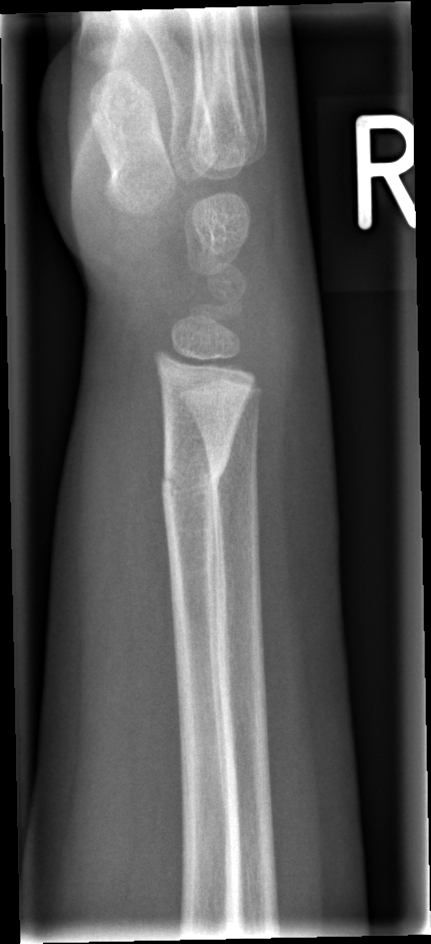

Lat projection | right wrist plain film | 4-year-old boy | index exam.
{
  "softtissue": "1 @ 52,381,178,706",
  "ao": "23r-M/3.1",
  "fracture": "159,448,232,507"
}